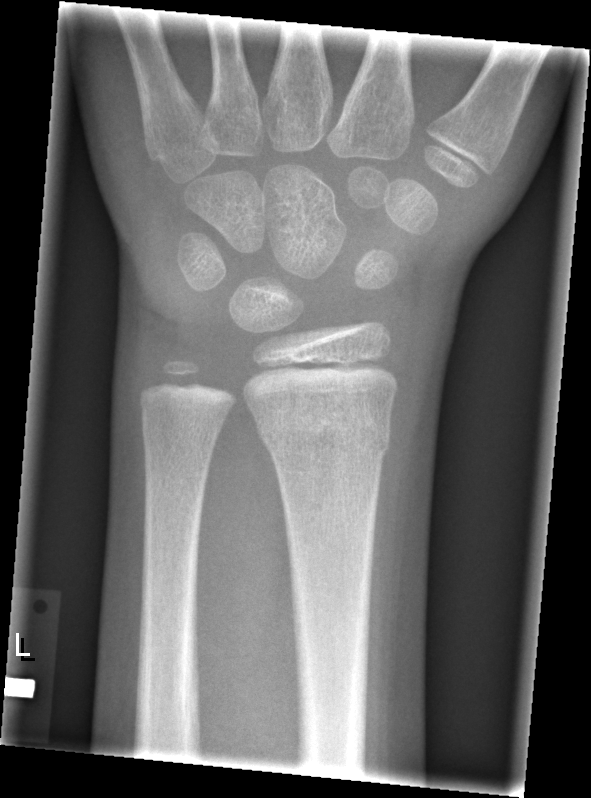

AP view | left wrist plain radiograph of the wrist
Findings: Bone fracture: [256, 405, 395, 462]. Fracture classified AO/OTA 23r-M/2.1.